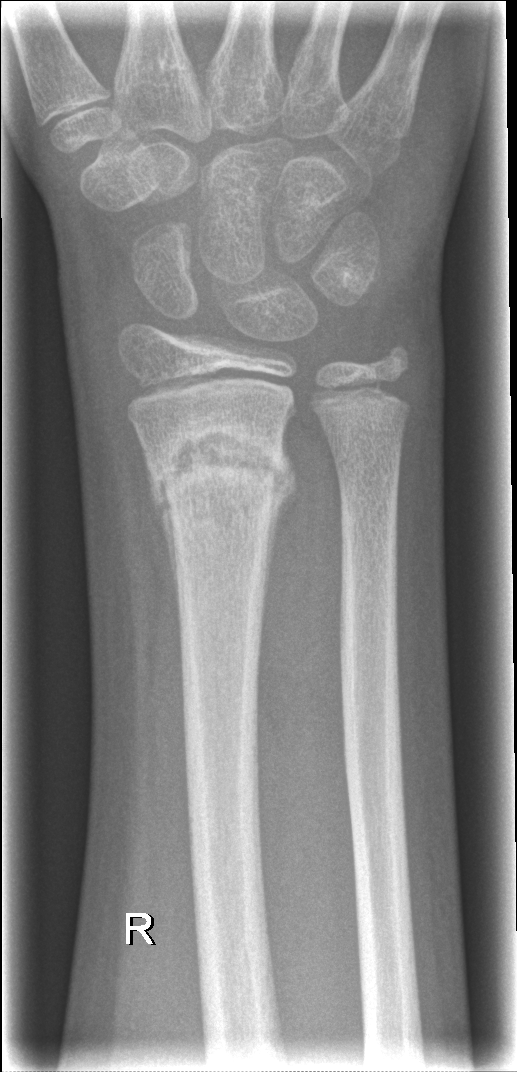 R wrist XR · posteroanterior projection · 10.1y M
Q: Bone density?
A: Reduced bone mineral density
Q: AO code?
A: AO/OTA classification: 23r-M/3.1; 23u-M/2.1; 23u-E/7
Q: Locate any periosteal reaction.
A: Periosteal new bone: [x1=141, y1=444, x2=182, y2=615], [x1=265, y1=428, x2=300, y2=609]
Q: Fracture present?
A: Bone fracture: [x1=144, y1=417, x2=299, y2=546]